AP view; right wrist X-ray; 13y M; cast in situ

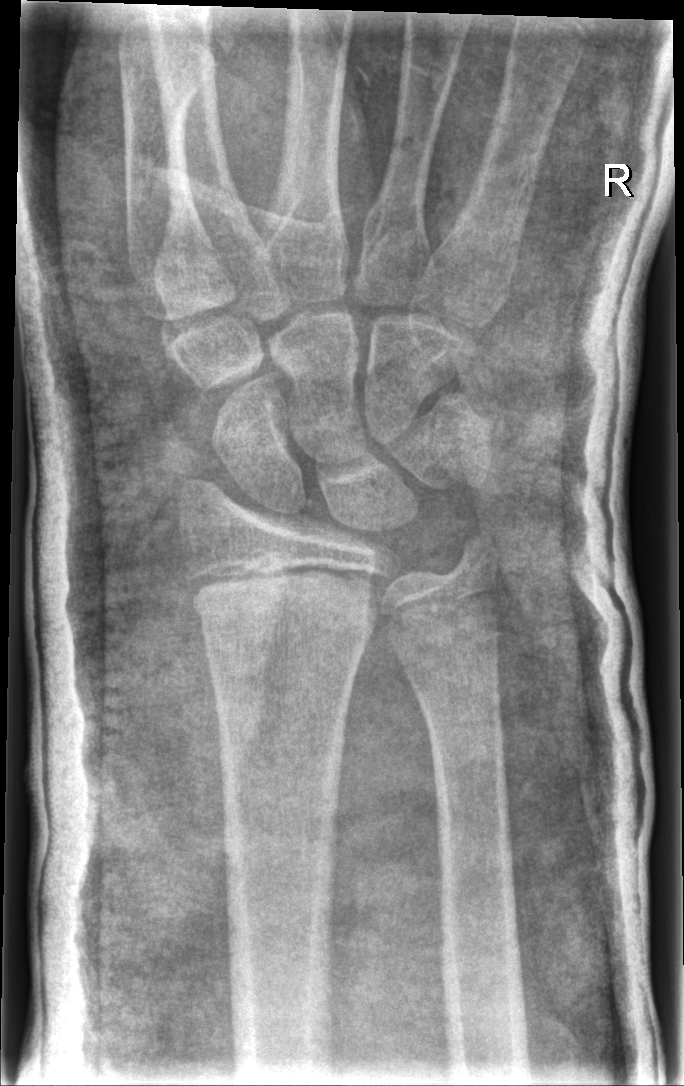
Q: Locate any fractures.
A: Fracture: present but not clearly seen in this view
Q: AO code?
A: Fracture classified AO/OTA 23r-E/2.1; 23u-E/7